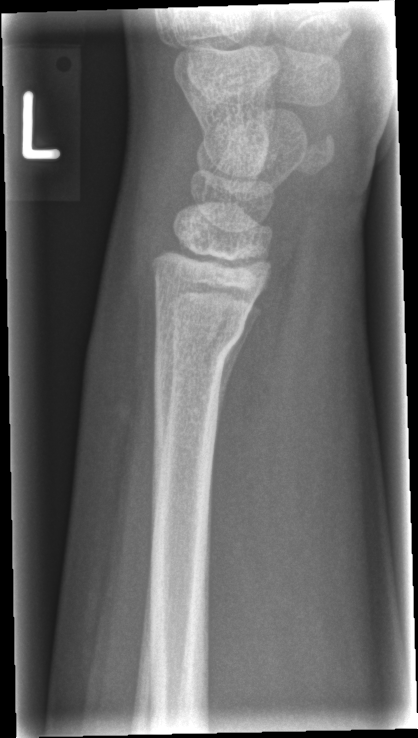

Lat view | left wrist X-ray | girl, 9.3 yo | index exam | detector: Siemens | 418x738
Boxes as x1,y1,x2,y2 (top-left / bottom-right, pixel units). Fracture identified at 150 310 250 361. Fracture classified AO/OTA 23r-M/2.1.